Left wrist plain film; AP; male, 15.5 yo; in cast; acquired on Siemens; 696 x 1177 px:
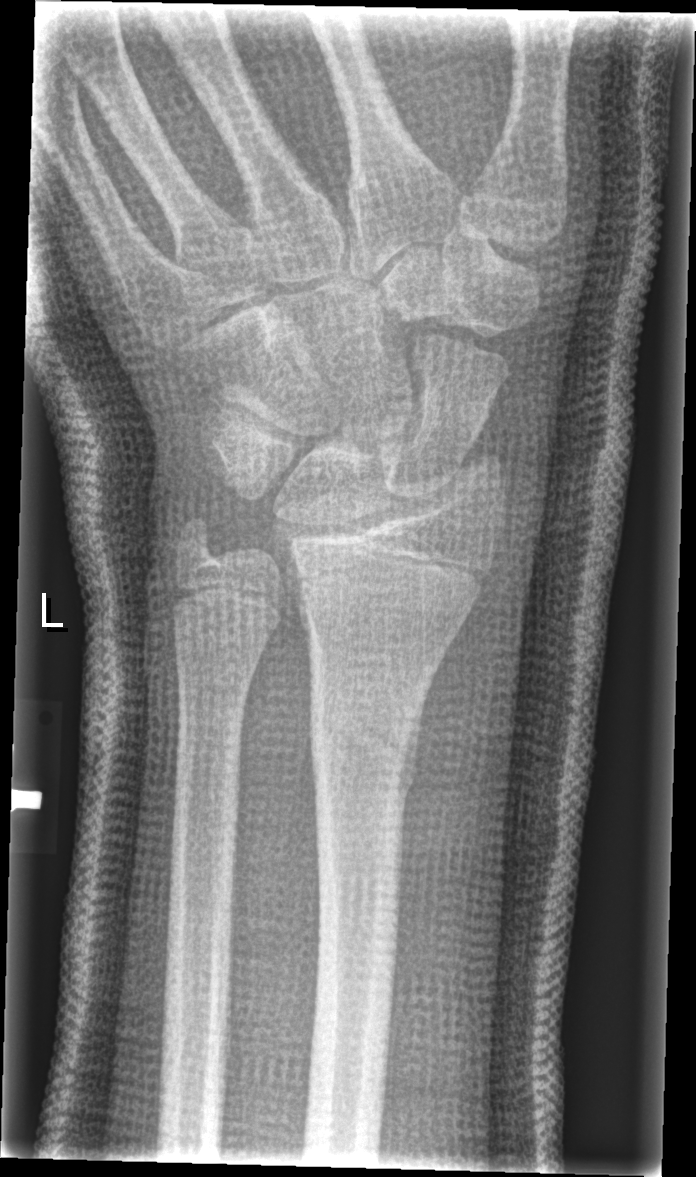 AO code 23r-M/3.1. Fx — 306,691,425,810.